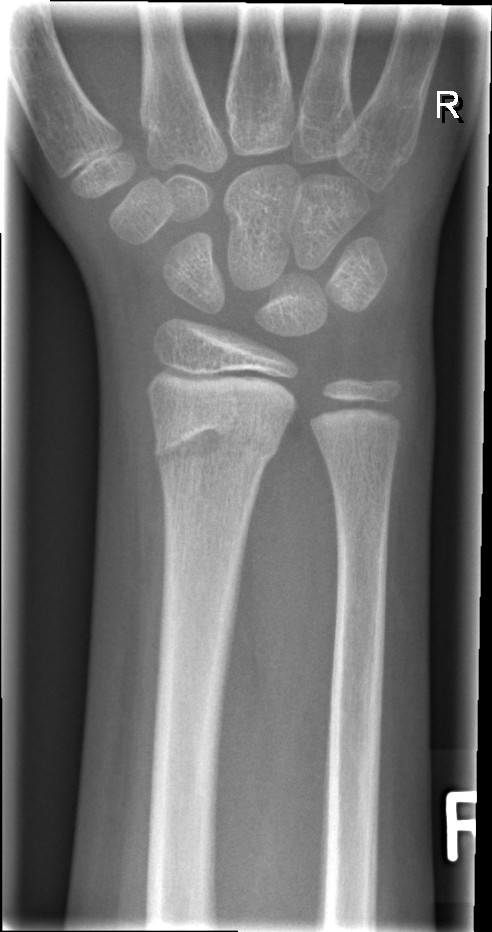

Right pediatric wrist radiograph · AP projection · pediatric patient (female, age 8.6) —
• Boxes as x1,y1,x2,y2 (top-left / bottom-right, pixel units).
• Bone fracture identified at 150 409 287 482.